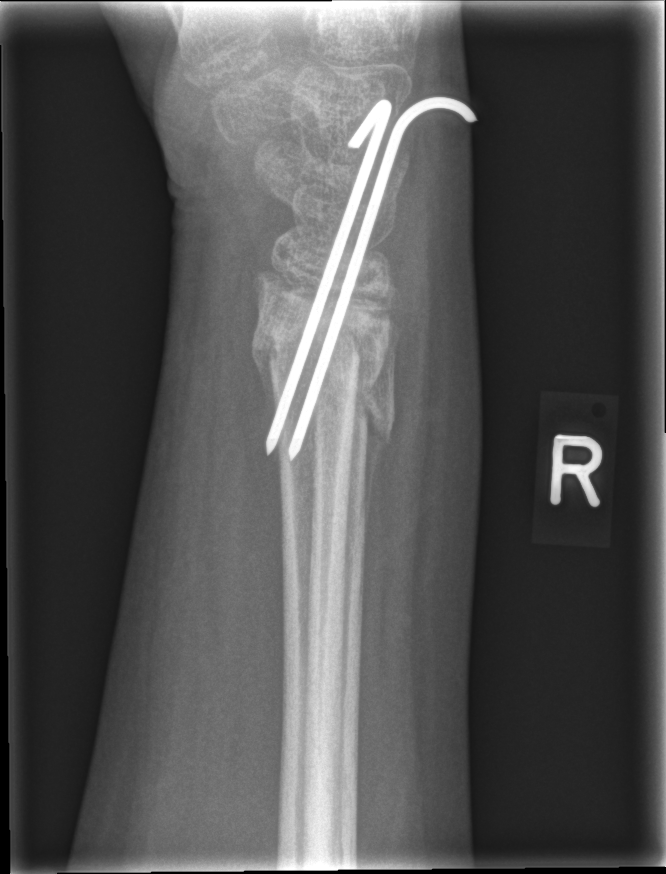 Lateral · Rt wrist X-ray
* Fracture classified AO/OTA 23-M/3.1.
* One periosteal new bone at bbox(364, 397, 386, 534).
* Fracture: bbox(251, 311, 397, 504).
* Metallic implant: bbox(261, 89, 486, 468).
* Osteopenic.